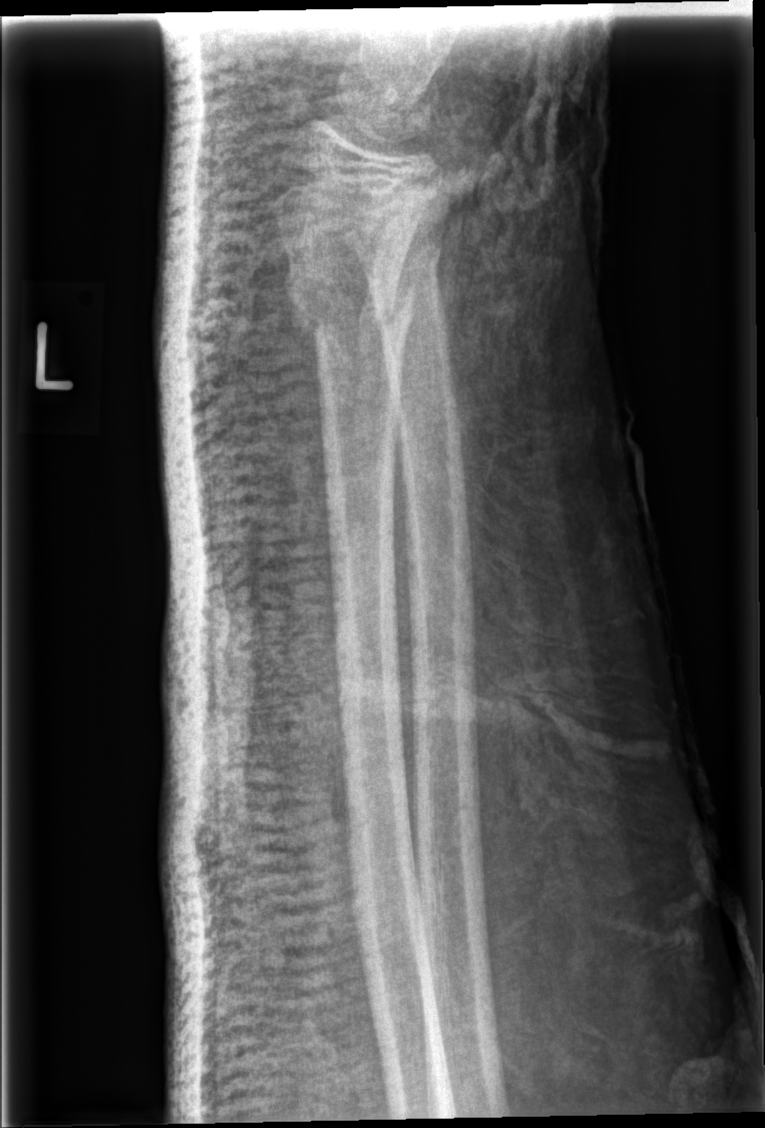 Lt wrist radiograph, lat projection, age 9.7 y, boy, subsequent exam, 765x1128 —
bone fracture: 282,260,418,345 | 358,239,445,292